Rt plain radiograph of the wrist | frontal.
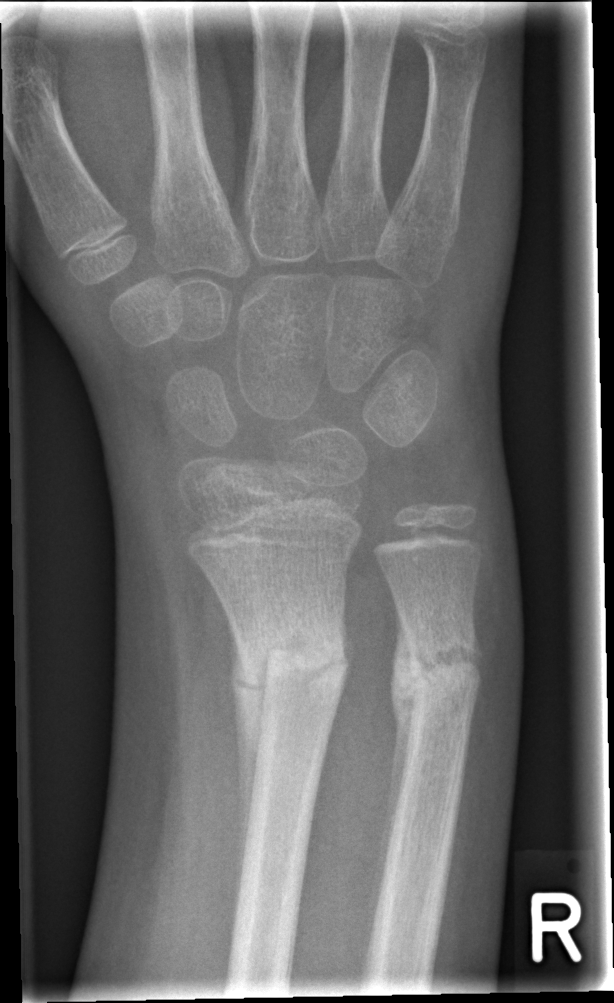

Pixel coordinates, top-left origin, xyxy. Two periosteal thickening at (left=368, top=603, right=419, bottom=937) (left=229, top=616, right=266, bottom=909). Osteopenia. Fracture: (left=233, top=594, right=352, bottom=716) (left=392, top=607, right=486, bottom=722). AO code 23-M/3.1.